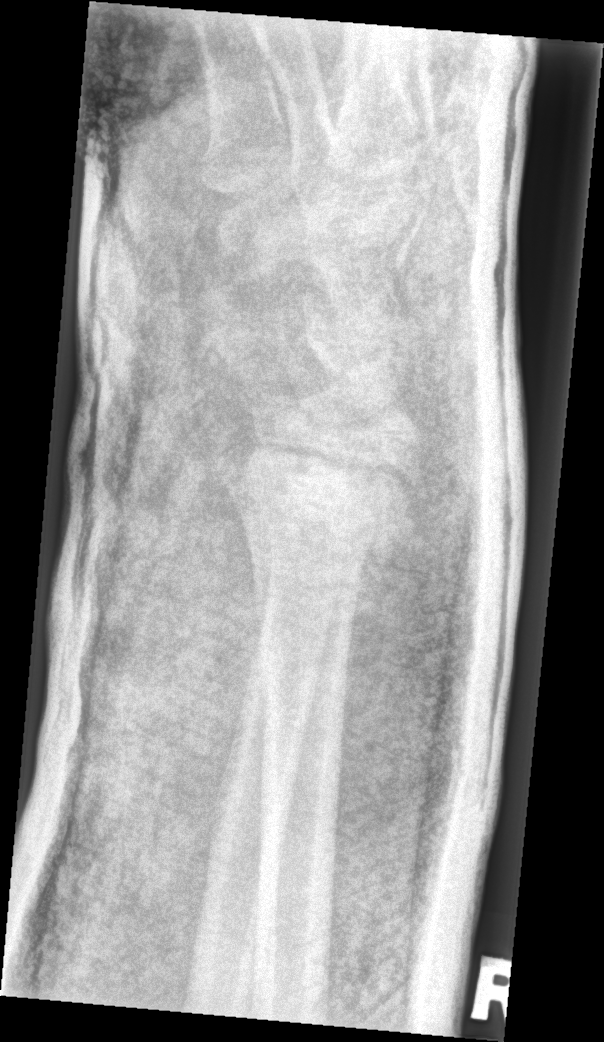

Lat projection | Rt wrist X-ray | age 13.4 y, male | follow-up:
(boxes as x1,y1,x2,y2 (top-left / bottom-right, pixel units))
Q: Locate any fractures.
A: Fracture identified at [x1=208, y1=441, x2=423, y2=577]
Q: AO code?
A: AO code 23r-E/2.1; 23u-E/7